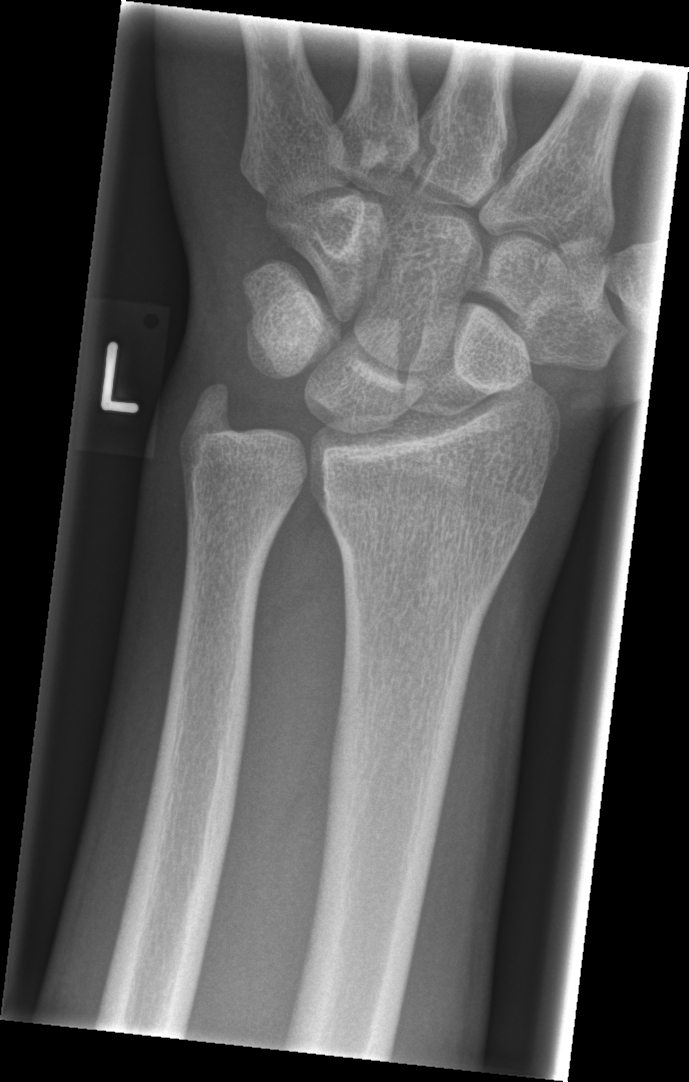
AP projection · left wrist X-ray · 17.3y M · diagnosis uncertain —
No Fx annotated.